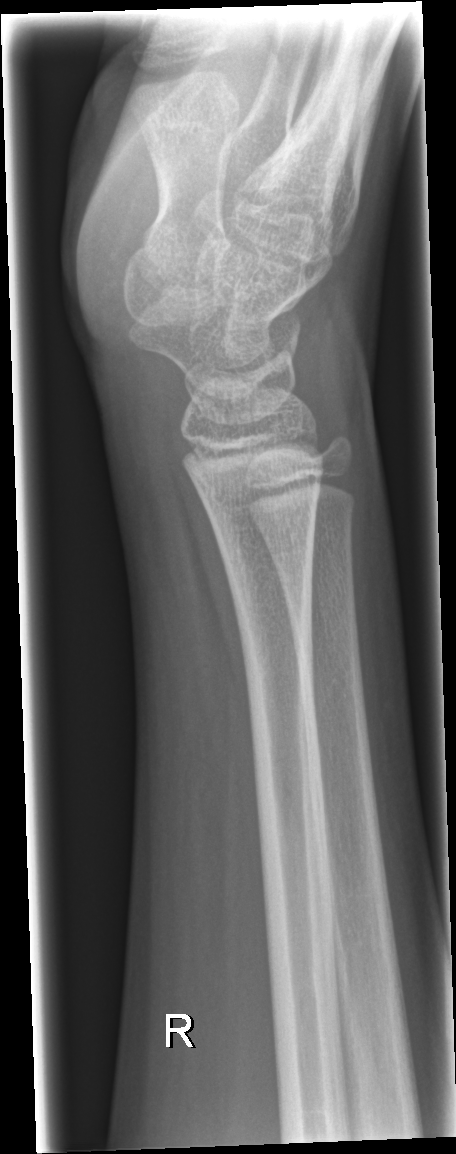
Rt pediatric wrist radiograph, lateral view.
fracture: none labeled